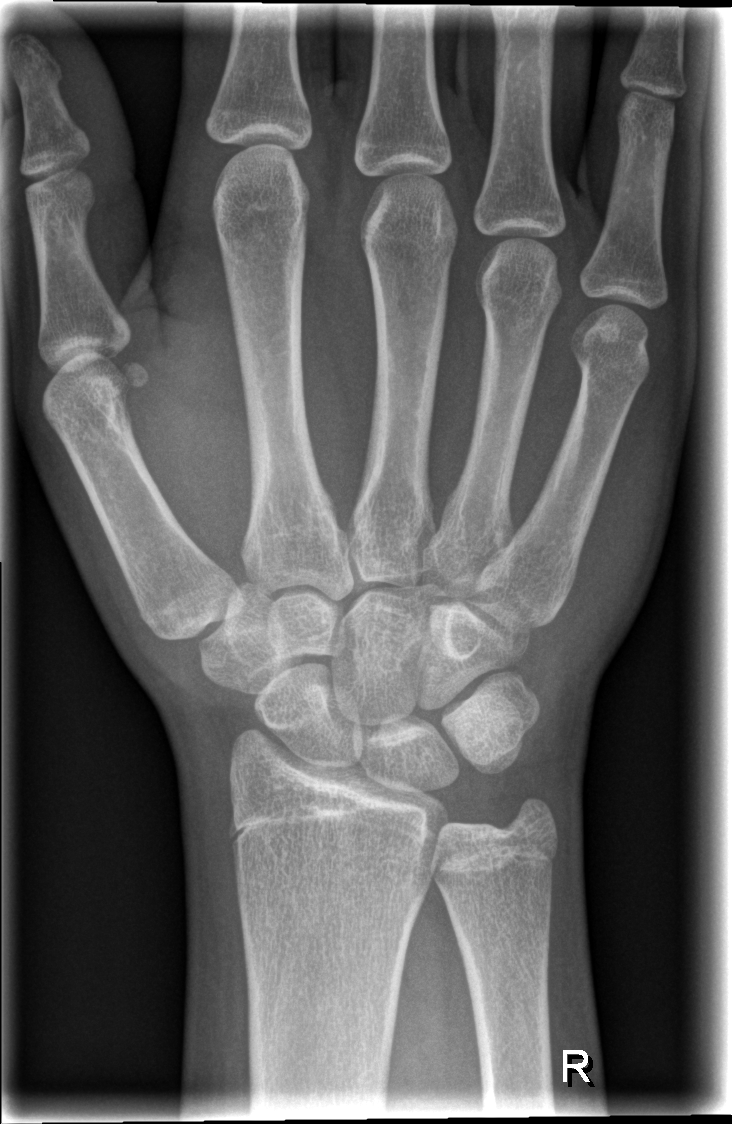

Right wrist plain film | posteroanterior view | detector: Siemens | image width 105.4 mm | image size 732x1124 —
{
  "fracture": "none labeled"
}